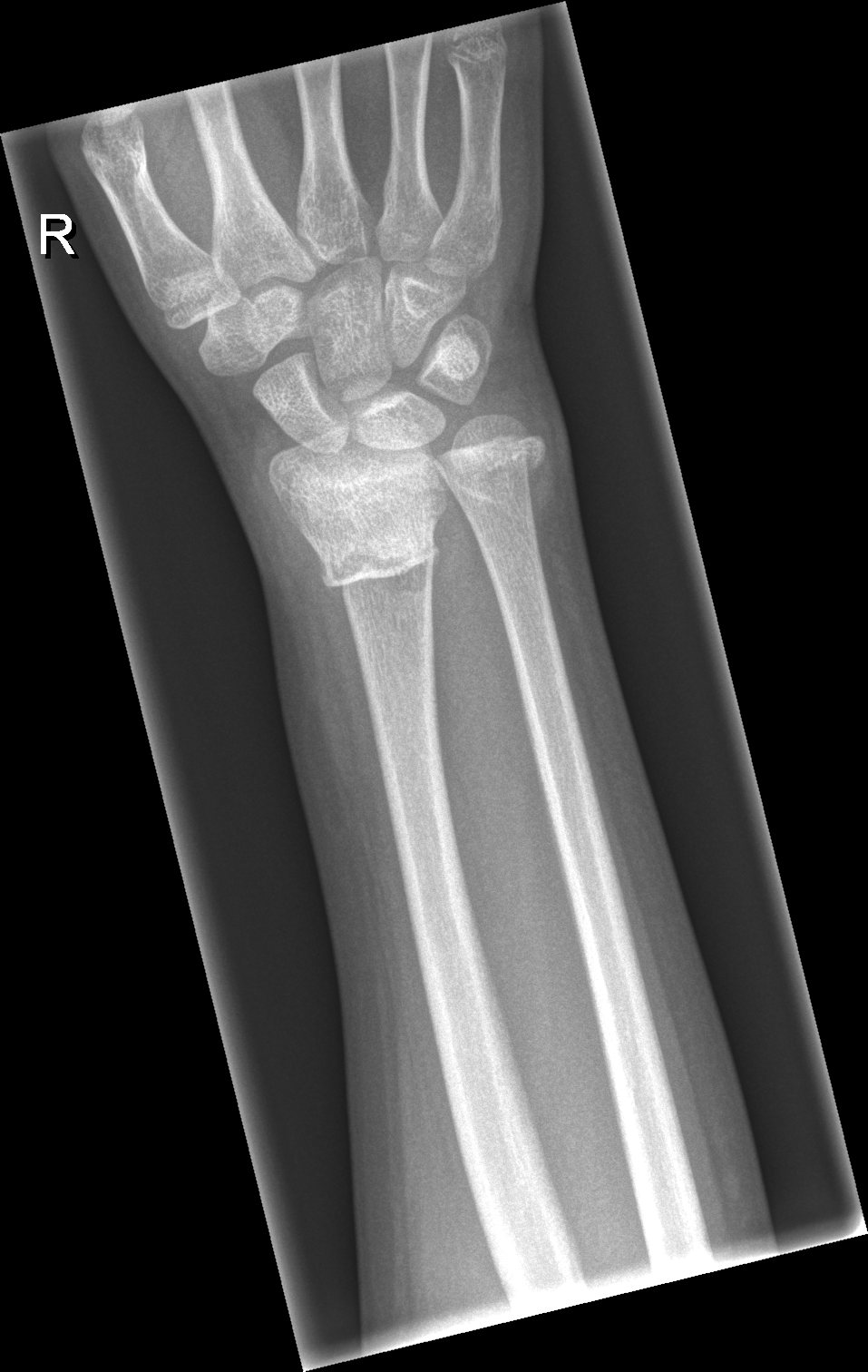

Right wrist radiograph · PA · 11.1-year-old female:
bone fracture: (left=313, top=514, right=444, bottom=614) (left=430, top=410, right=546, bottom=515)
AO/OTA: 23r-M/3.1; 23u-E/1.1